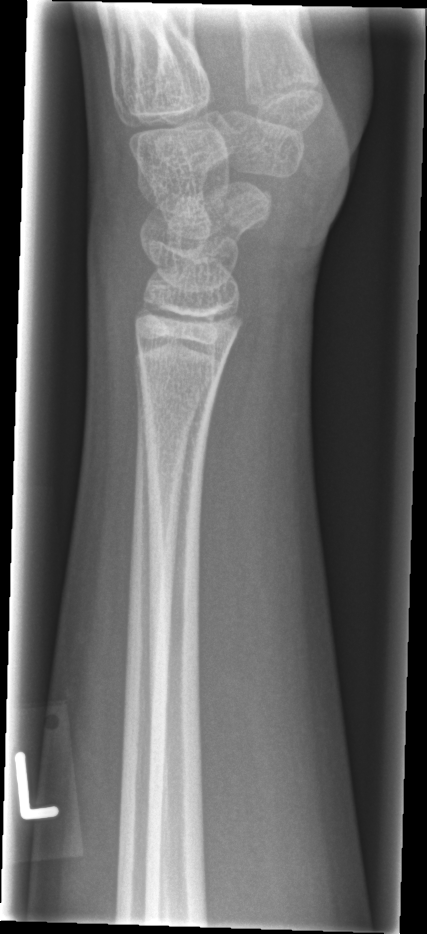
Left wrist pediatric wrist radiograph; lateral view; acquired on Siemens:
- No fracture bounding box.